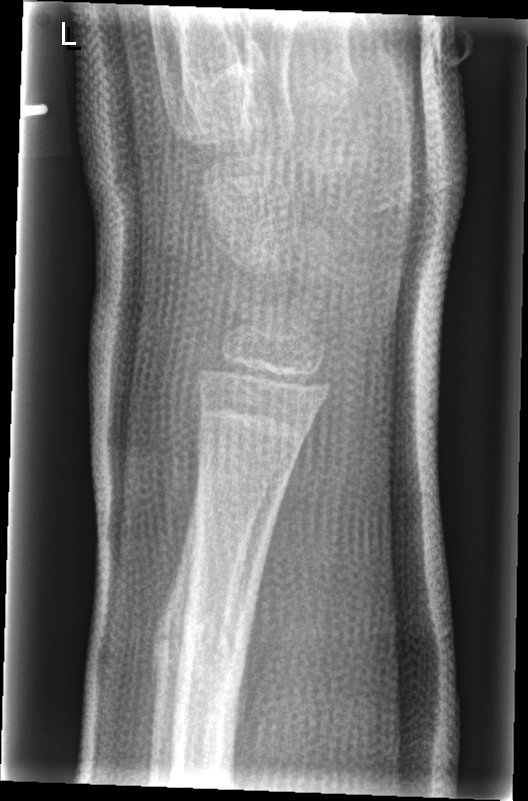 L wrist plain film; lateral projection; in cast; Siemens
FINDINGS — (bounding boxes in image-pixel xyxy) AO code 22-D/2.1. Bone fracture: 149,597,239,680.